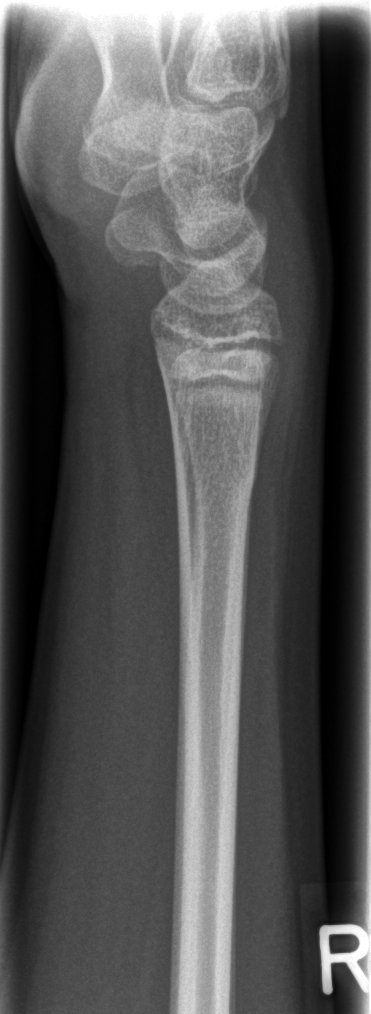
Right wrist radiograph, lateral view, detector: Siemens.
Boxes as x1,y1,x2,y2 (top-left / bottom-right, pixel units).
Positive pronator fat-pad sign: bbox(121, 303, 187, 580).
AO code 23r-M/2.1.
Bone fracture: bbox(171, 445, 260, 514).